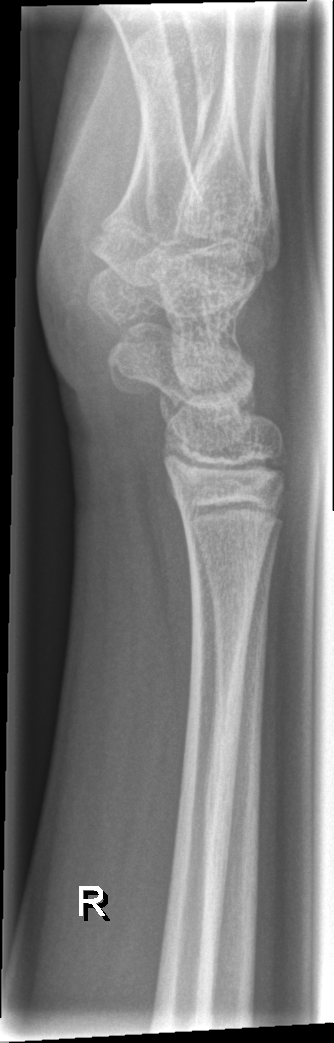
Lat projection, right wrist X-ray:
Q: Any fracture seen?
A: Fracture: none labeled